Lateral, L plain radiograph of the wrist, index exam: 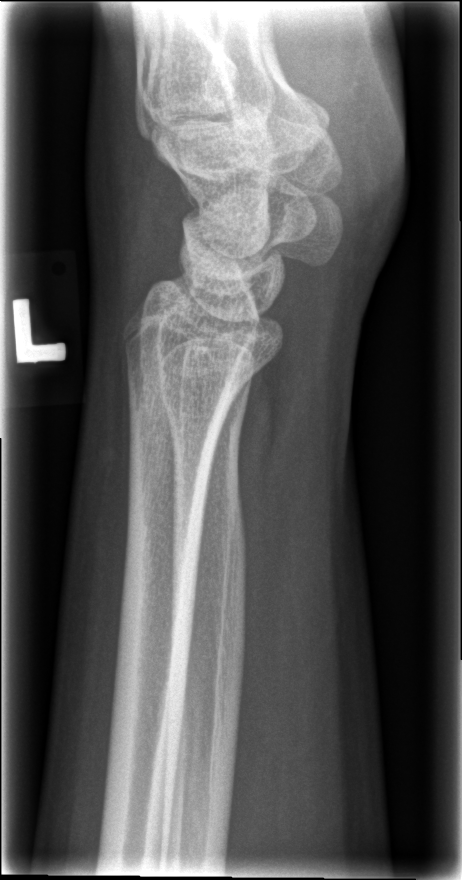 fracture: none labeled